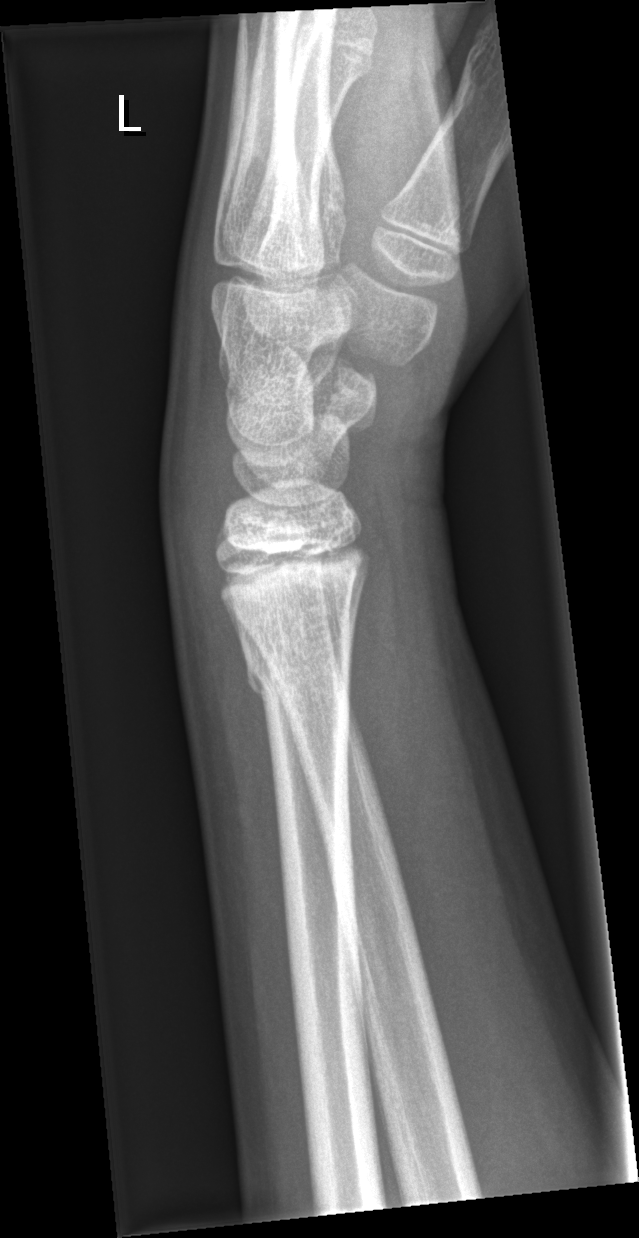
Lateral projection | left wrist X-ray —
Fx identified at bbox(241, 642, 358, 702).